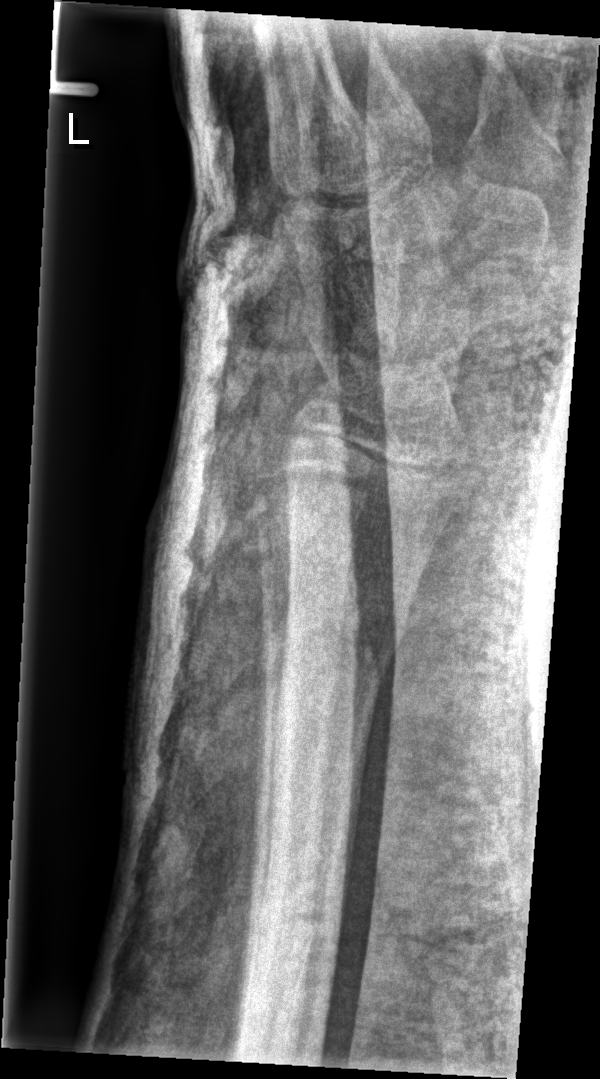 Lat projection, L wrist radiograph, imaged through cast:
(boxes as x1,y1,x2,y2 (top-left / bottom-right, pixel units))
Fx = [x1=258, y1=610, x2=397, y2=706]
AO code = 23-M/2.1